R pediatric wrist radiograph · PA · follow-up · image 107.4 mm wide —
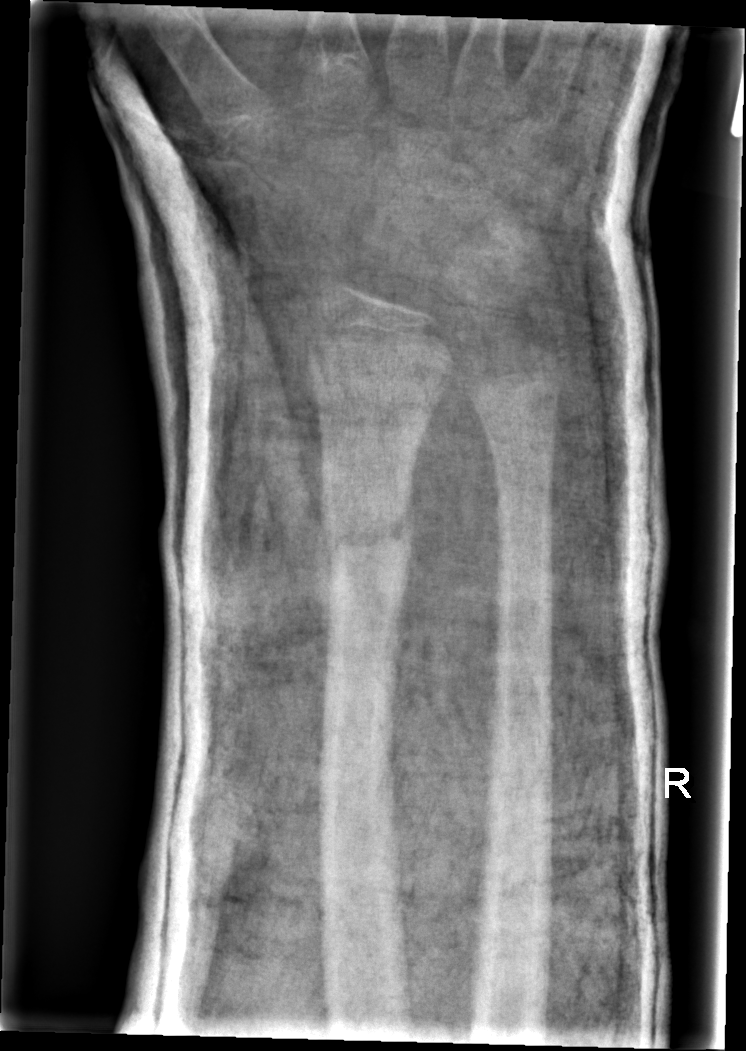
FINDINGS: Fracture — (316, 497, 418, 567).